Frontal projection | left wrist plain film | 123.4 mm image width | 857 x 1074 px: 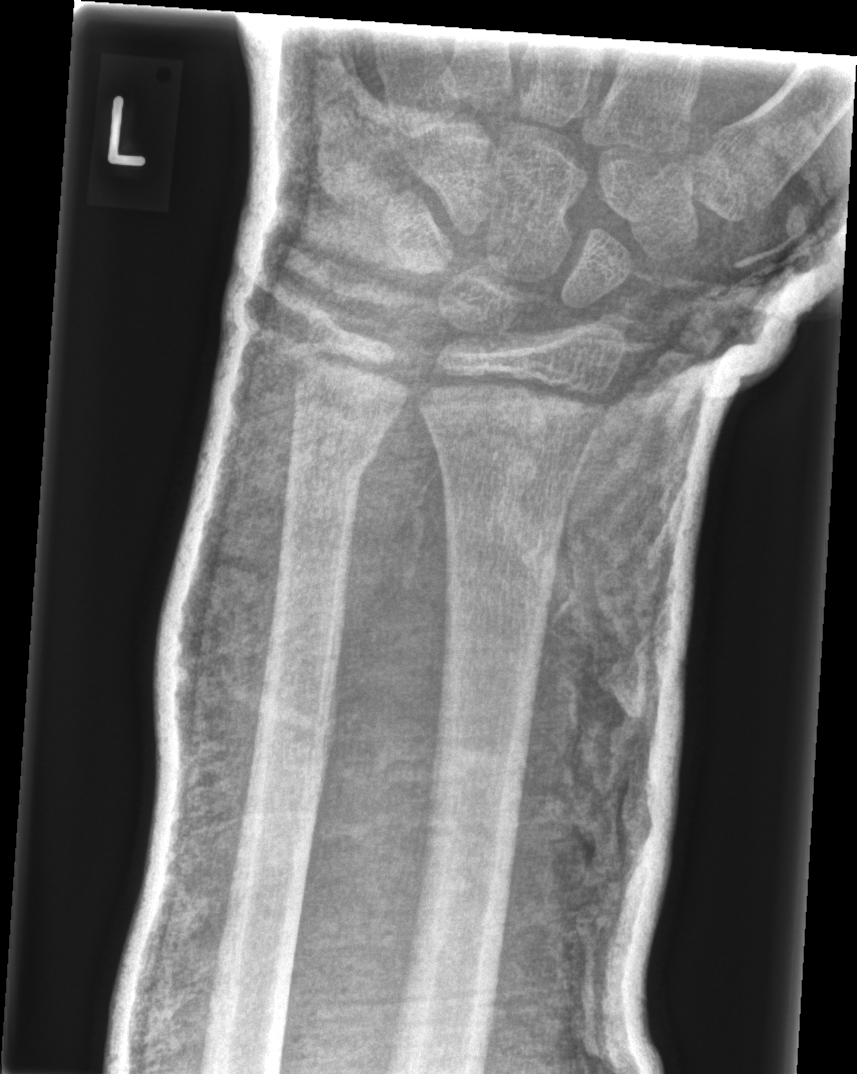 Fracture identified at (left=290, top=421, right=387, bottom=479).
Fracture classified AO/OTA 23r-E/2.1; 23u-M/2.1.